Right wrist radiograph; PA projection; 9.6y F; index exam.
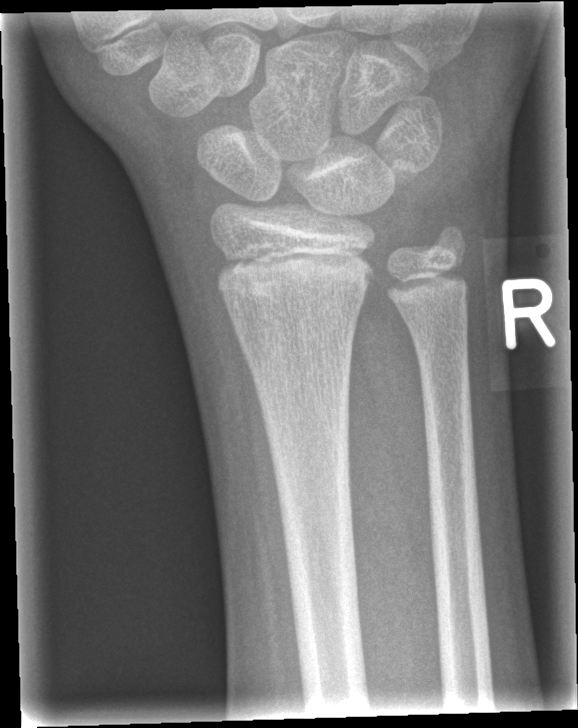
Bone fracture = none labeled